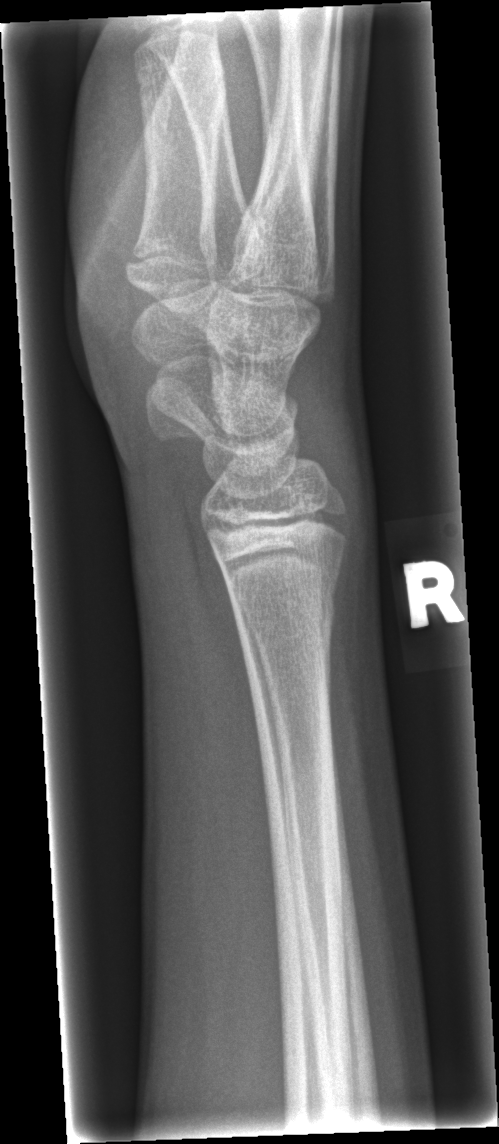 Wrist radiograph, lat projection, female, 11.6 yo, 499x1144
One fracture at [225, 575, 341, 649].
AO/OTA classification: 23r-M/2.1.